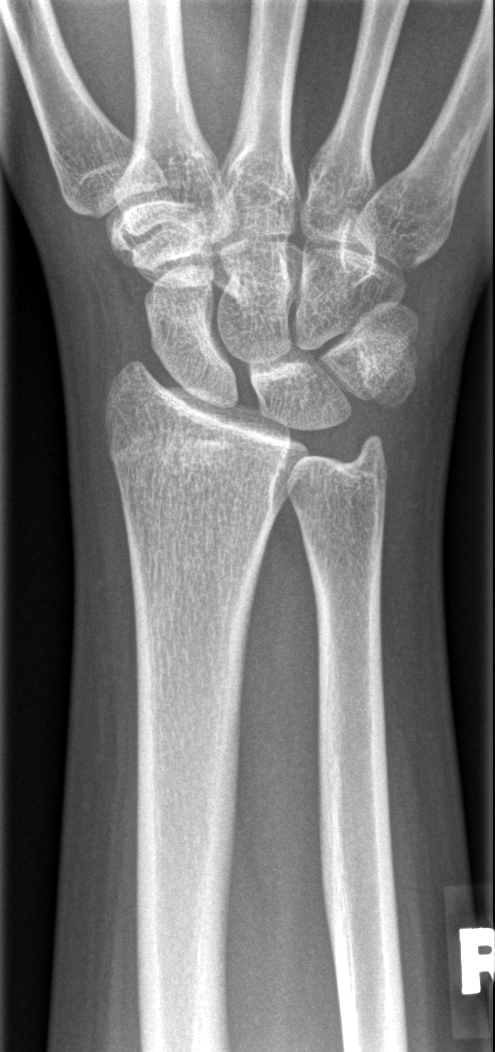

Posteroanterior projection, R wrist radiograph, subsequent exam, acquired on Siemens
Fracture present but not clearly seen in this view.